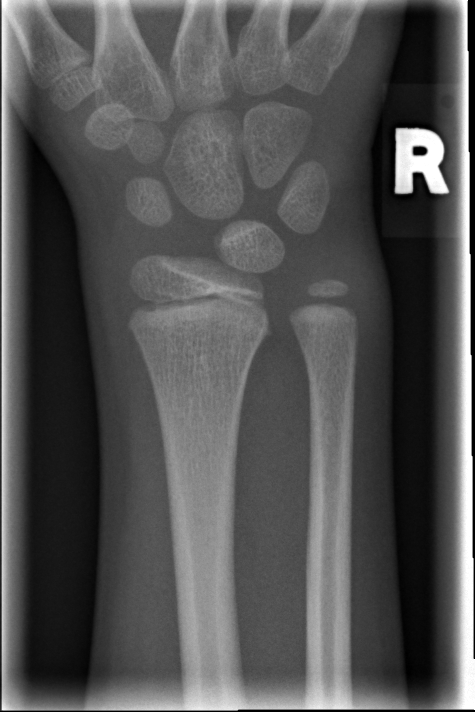

Right wrist X-ray · PA projection · pediatric patient (female, age 6.9)
FINDINGS — No fracture bounding box.